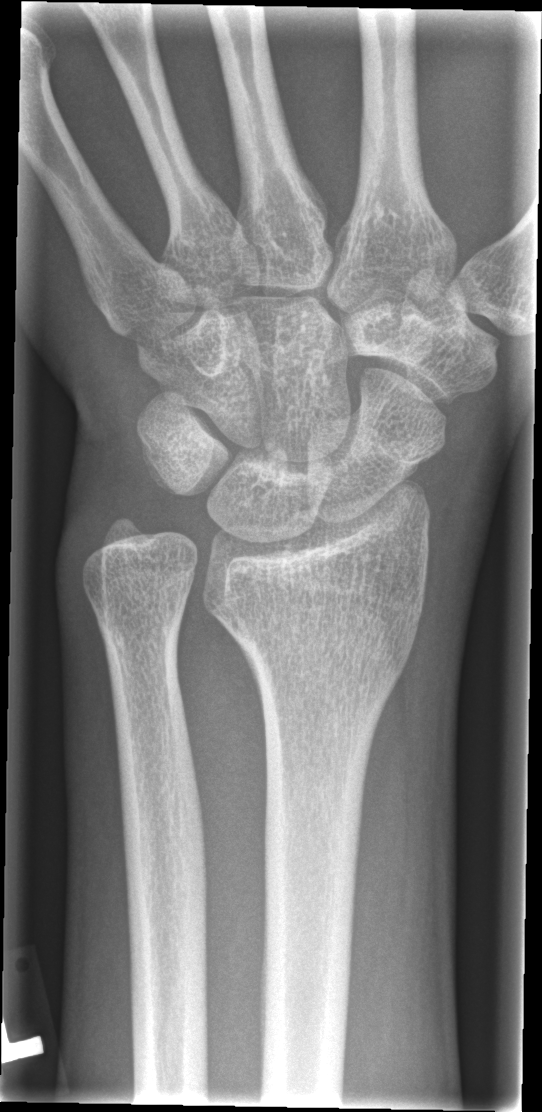 PA/AP projection | left wrist radiograph | 17.5y M | detector: Siemens | 542 by 1112 pixels:
Pixel coordinates, top-left origin, xyxy. No fracture bounding box. Bone variant — (63, 439, 276, 714).